Right wrist X-ray · AP · 89.0 mm image width — 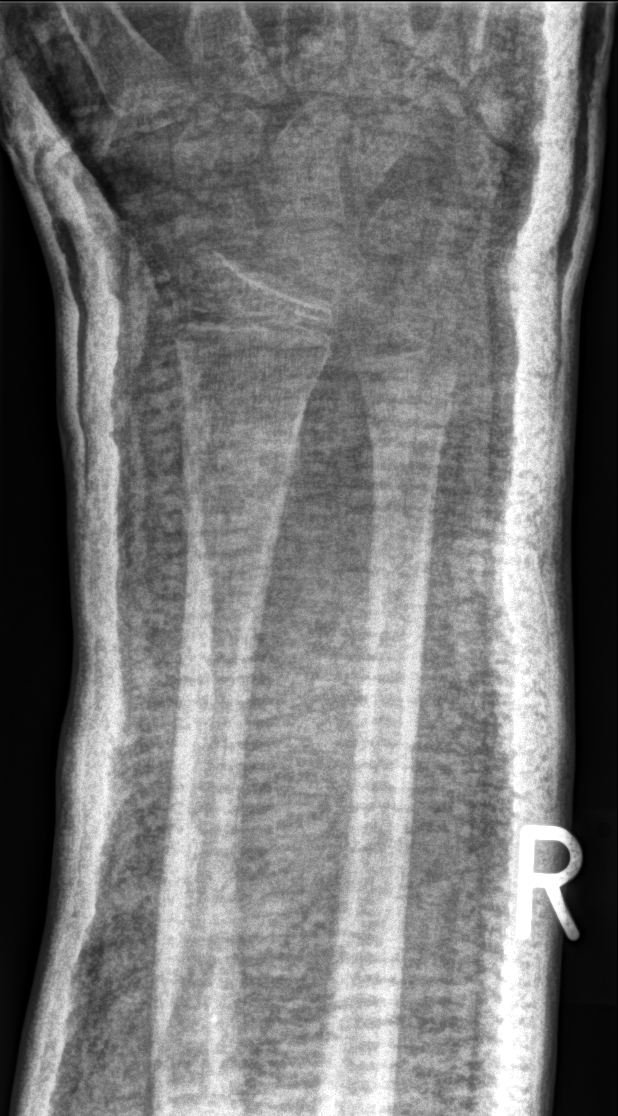

Coordinates are [x1, y1, x2, y2] in image pixels.
Bone fractures — (left=176, top=387, right=305, bottom=500) (left=362, top=379, right=456, bottom=472).
Fracture classified AO/OTA 23-M/2.1.